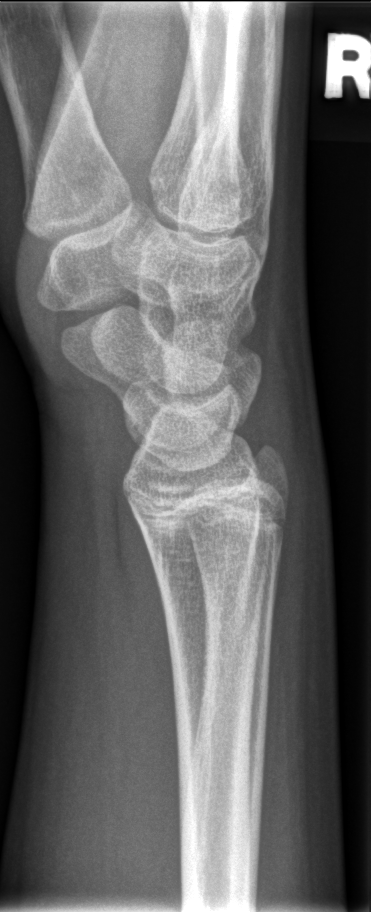

Lateral, right wrist plain film, 15.5y F, presentation radiograph, 371x912:
FINDINGS: No Fx annotated.